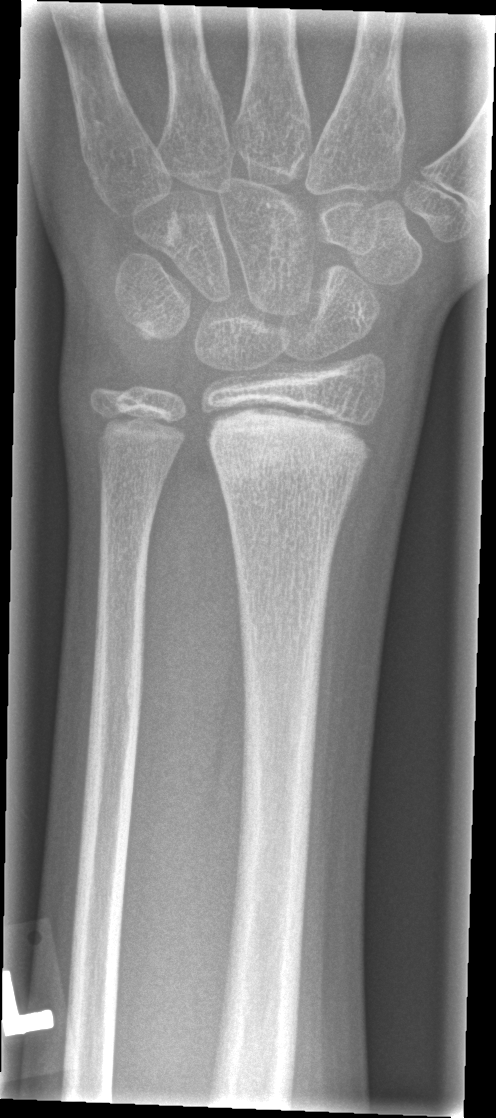 Left plain radiograph of the wrist, PA projection, pediatric patient (male, age 11.2), follow-up
- Fracture: [205, 405, 375, 494].
- Reduced bone mineral density.